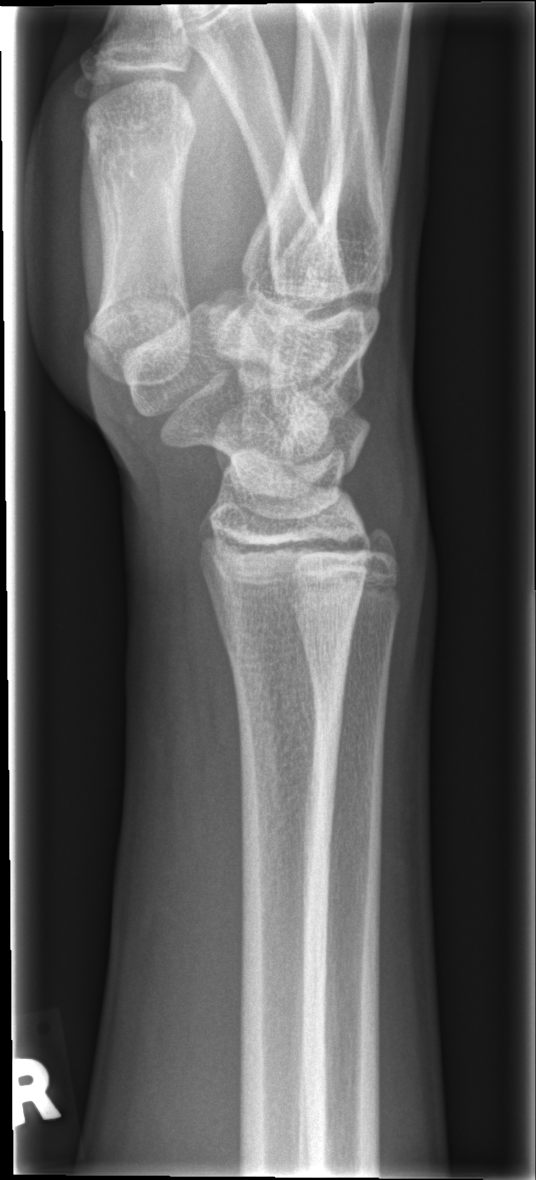
Rt wrist X-ray | lat | age 15.1 y, male | detector: Siemens
Bone fracture: none labeled